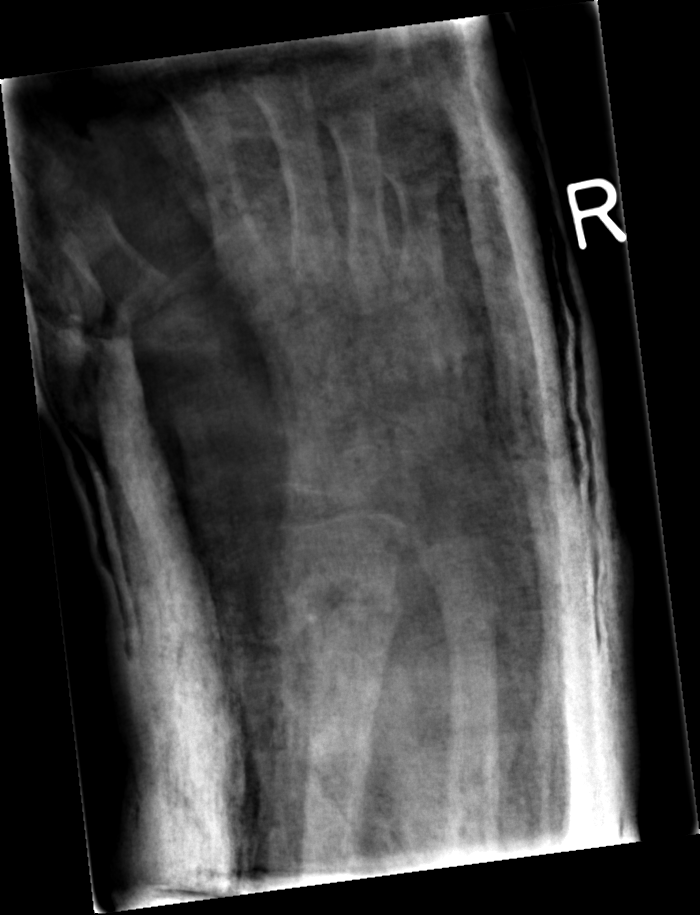 Right wrist XR; AP view; in cast.
fracture: (left=273, top=566, right=409, bottom=650)
ao: 23-M/3.1